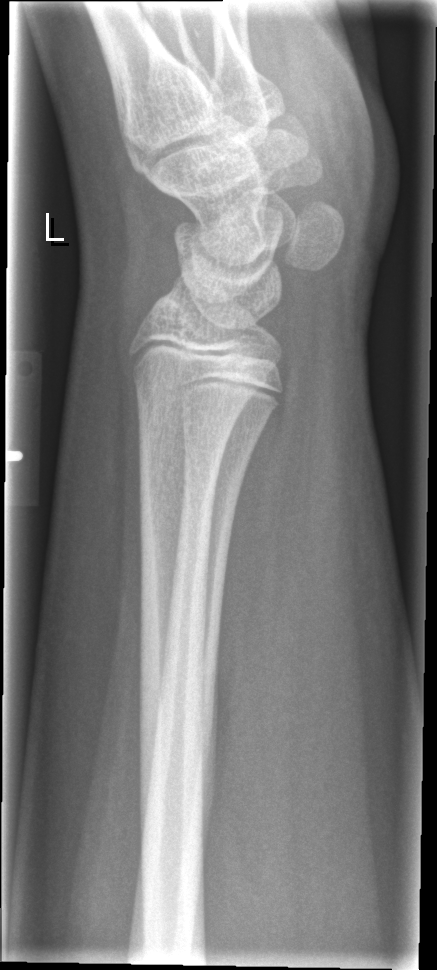

Lateral projection · L wrist radiograph · index exam · 437x970 —
FINDINGS: No fracture annotation.